PA/AP projection; left plain radiograph of the wrist; 10.2y F; acquired on Siemens; 102.0 mm image width
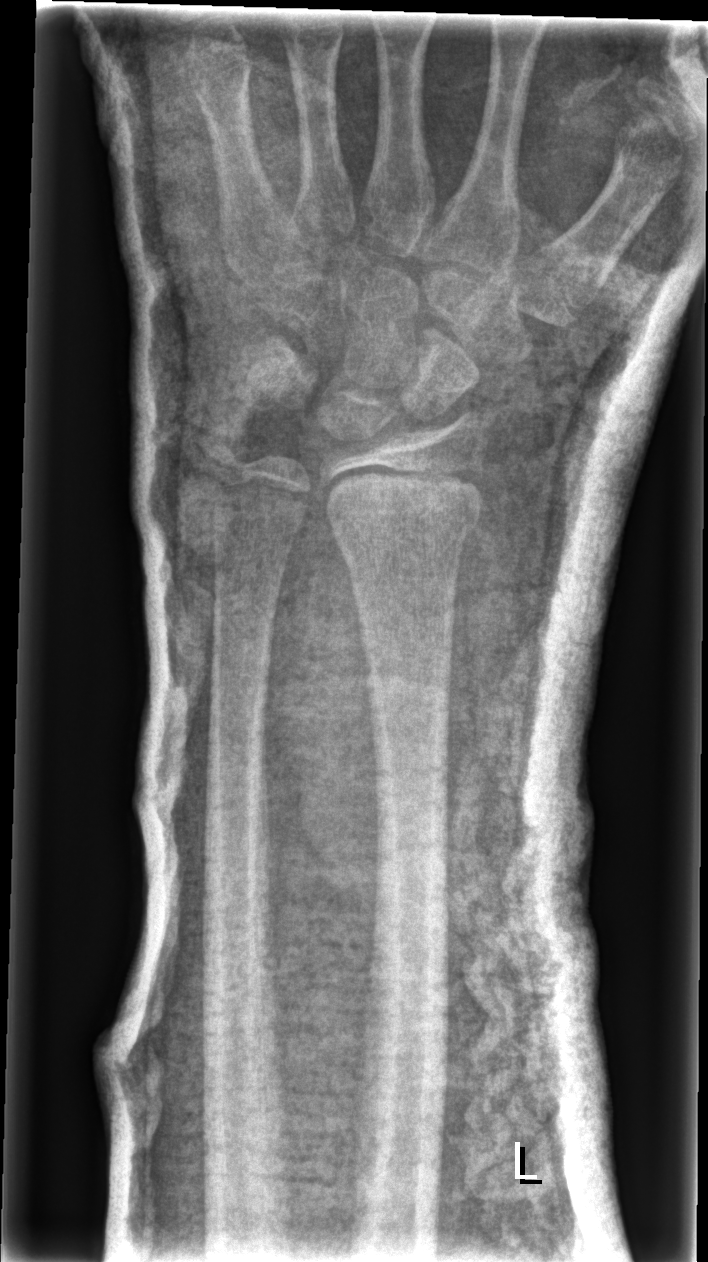

• One fracture at (318, 456, 487, 553).
• AO code 23r-E/2.1.